R wrist radiograph, frontal view —
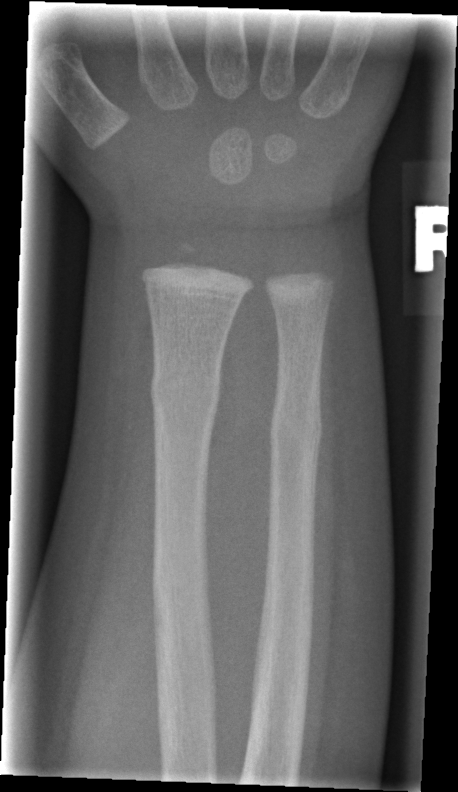

* Two bone fractures at 149 368 222 414
  267 407 324 454.